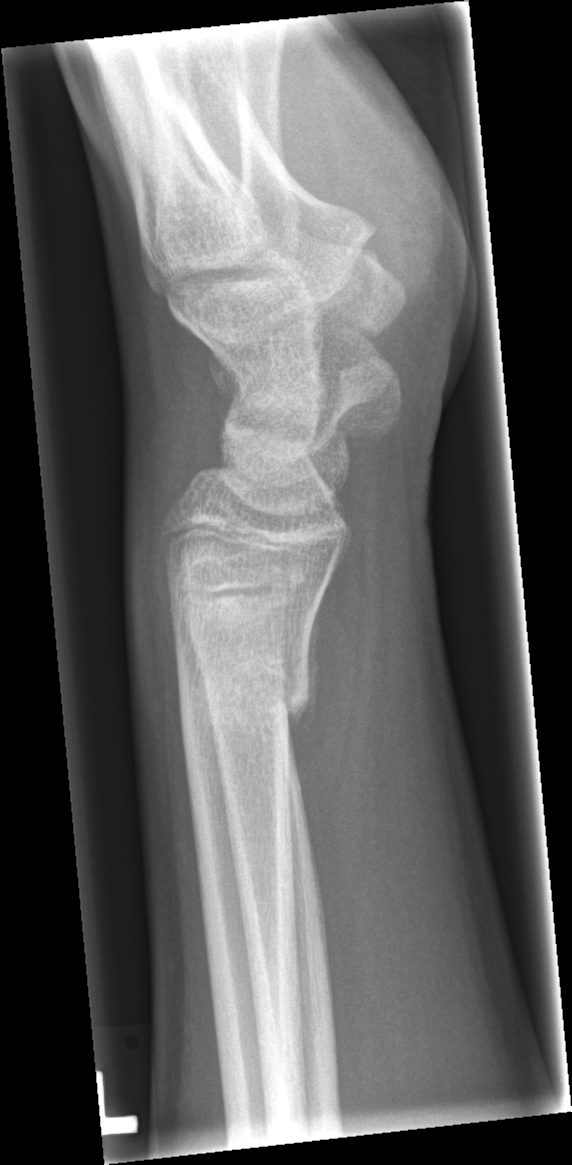 Lat, L wrist X-ray:
One Fx at bbox(171, 638, 315, 740). Osteopenic.